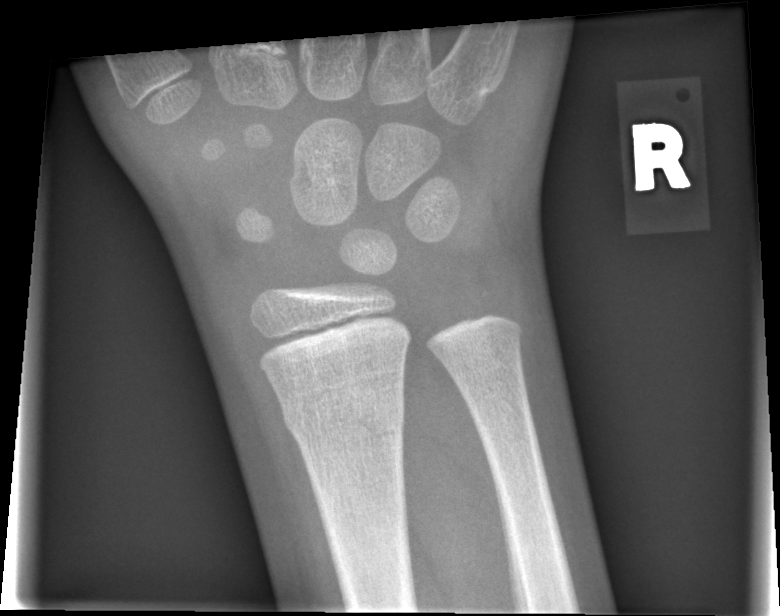

PA view; Rt plain radiograph of the wrist; 8y M; presentation radiograph; detector: Siemens; 780x616
AO code: 23r-M/2.1
Bone fracture: 1 @ 280 389 410 457